R pediatric wrist radiograph; lateral projection; Siemens:

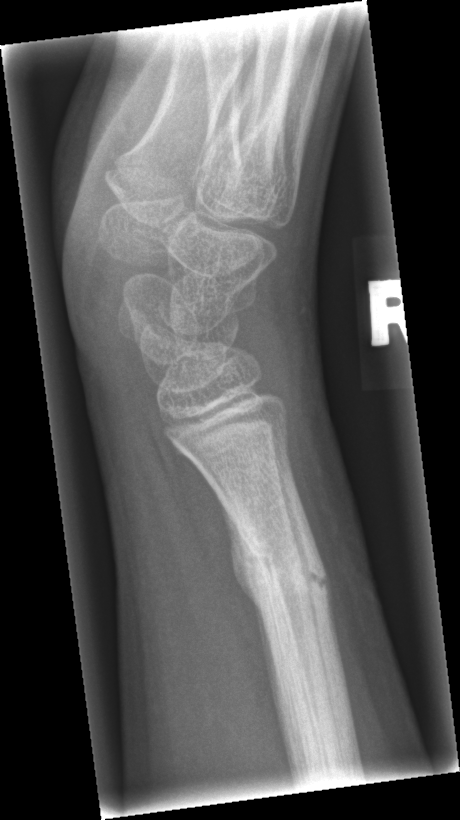   osteopenia: present
  fracture: (left=230, top=537, right=331, bottom=617)
  periostealreaction: (left=216, top=494, right=264, bottom=635)